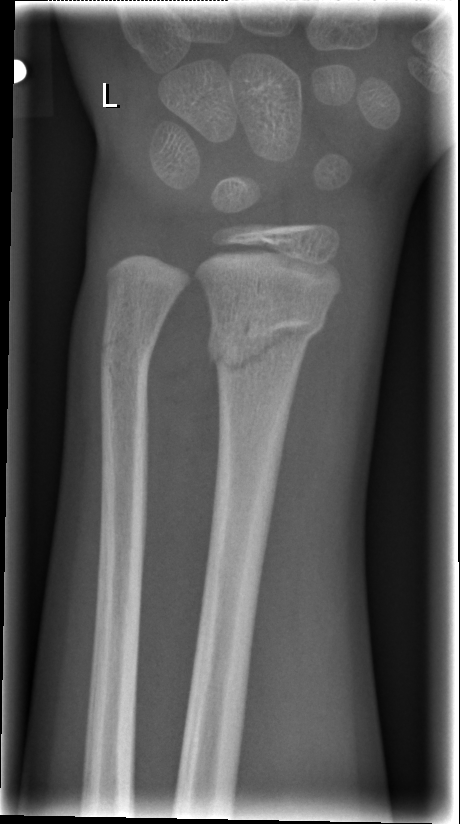
Frontal view; left wrist XR; image width 66.2 mm —
FINDINGS — (bounding boxes in image-pixel xyxy) AO/OTA classification: 23-M/3.1. Fx — 208,298,327,371
  94,329,162,383.